Frontal projection; right wrist X-ray: 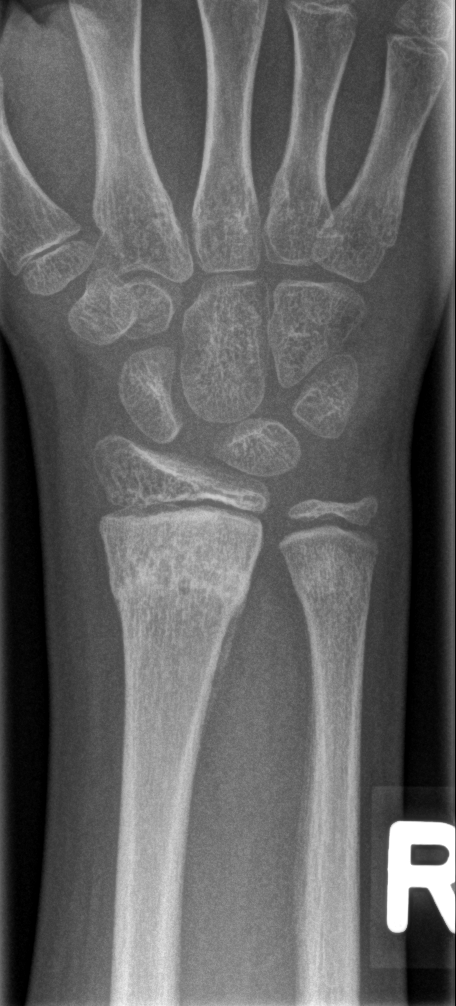 AO/OTA classification: 23-M/2.1.
Periosteal thickening: [x1=196, y1=592, x2=249, y2=759].
Fracture: [x1=104, y1=533, x2=254, y2=622] [x1=286, y1=546, x2=377, y2=611].